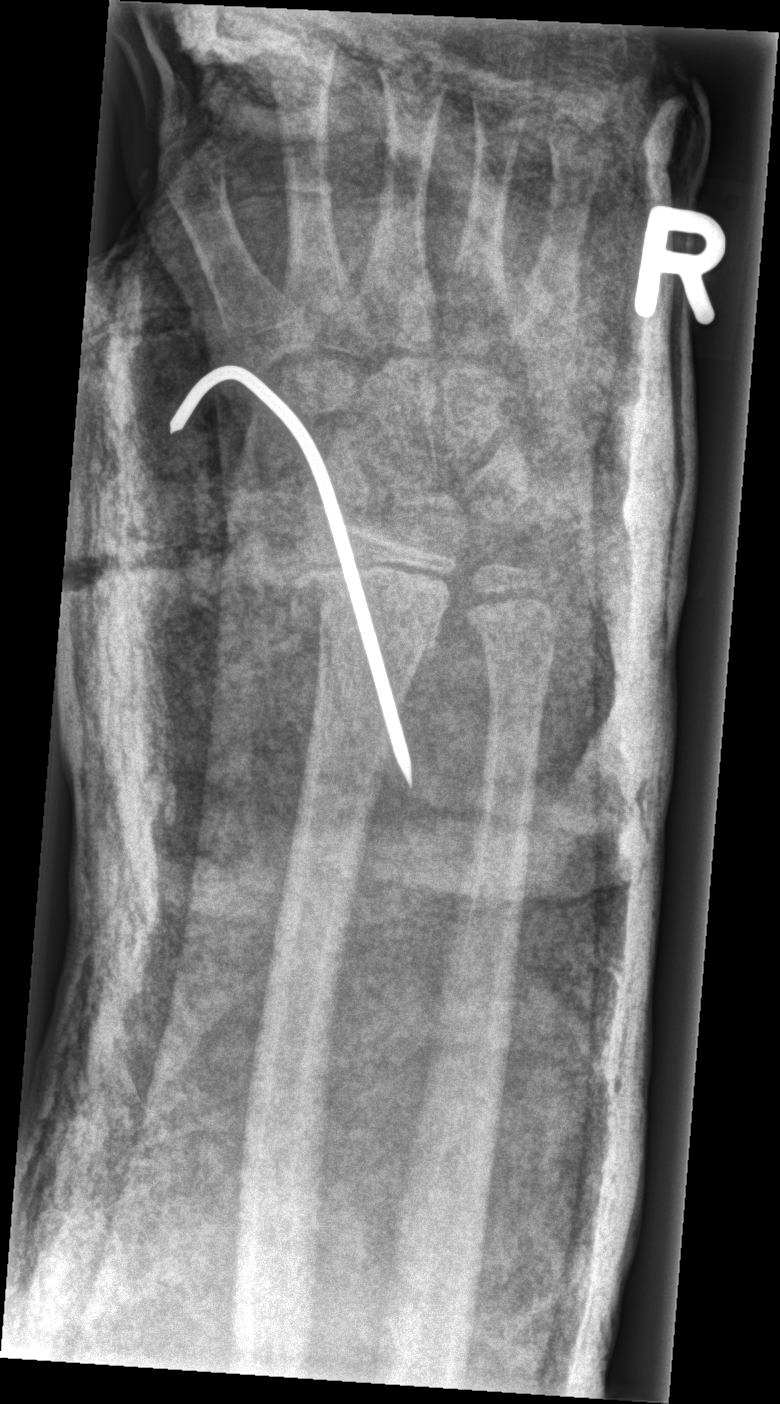 Right wrist XR · AP view · in cast
(boxes as x1,y1,x2,y2 (top-left / bottom-right, pixel units))
metallic implant = 173,370,416,787
AO code = 23-E/2.1
fracture = 310,554,457,658 | 465,599,561,659